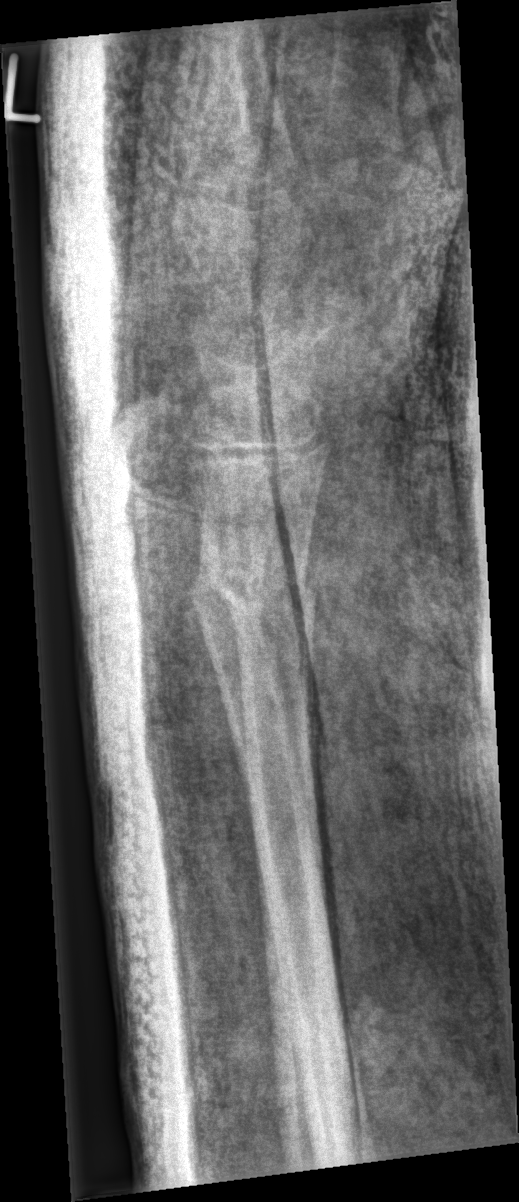

Left wrist X-ray · lat view · 12.5y M · follow-up · 519 by 1202 pixels.
FINDINGS — Fracture: [x1=183, y1=550, x2=321, y2=636]. AO code 23-M/3.1.